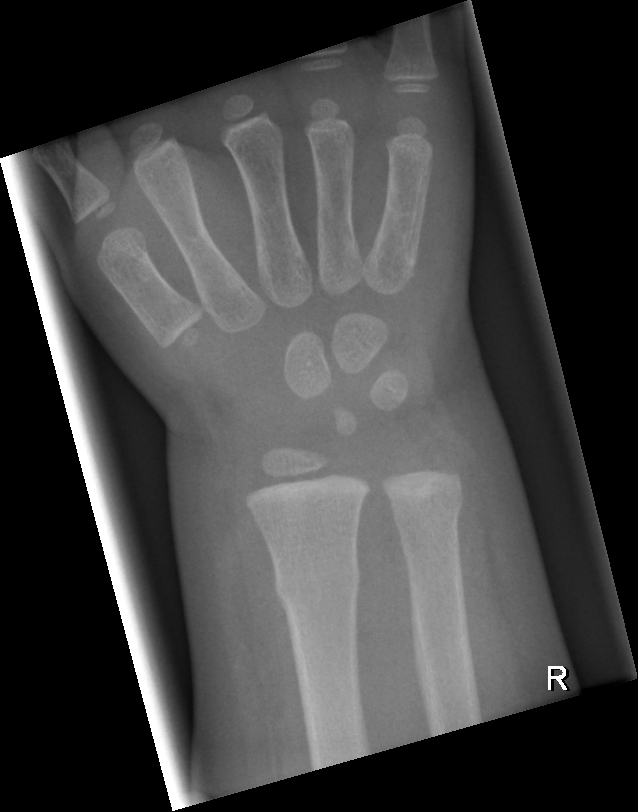 Frontal projection · R wrist radiograph · 1.6y F.
Q: Locate any fractures.
A: Bone fractures — (270, 557, 365, 609), (392, 489, 466, 547)
Q: What is the AO/OTA classification?
A: AO code 23-M/2.1